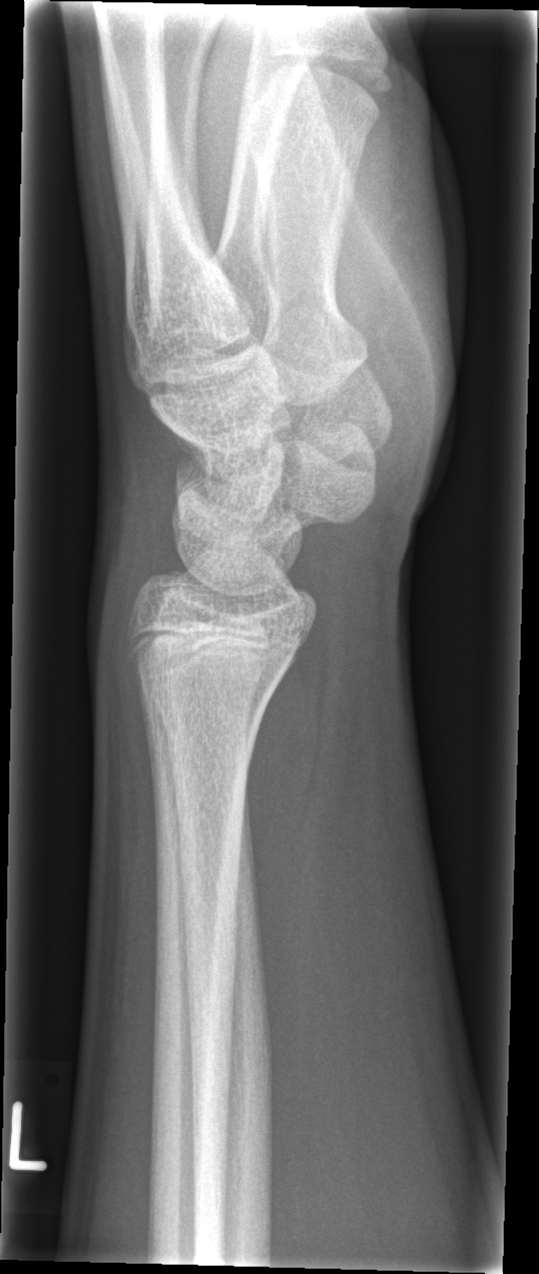 Lateral view | left wrist plain radiograph of the wrist | initial study | image 77.6 mm wide:
{"fracture": "none labeled"}